Lt wrist radiograph; lat view; subsequent exam; in cast; Siemens.
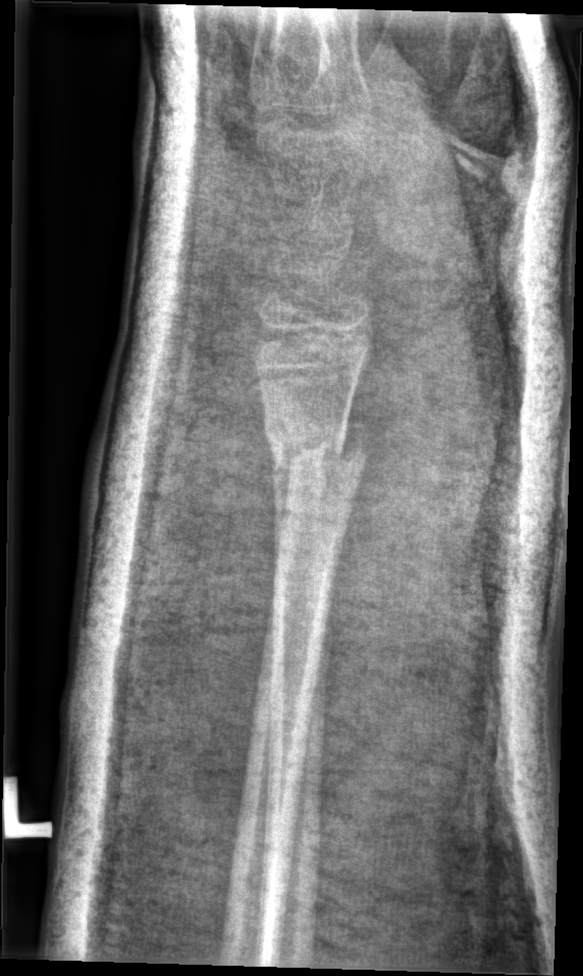 Findings: (pixel coordinates, top-left origin, xyxy) AO/OTA classification: 23-M/3.1. Fracture identified at 250 409 384 510.